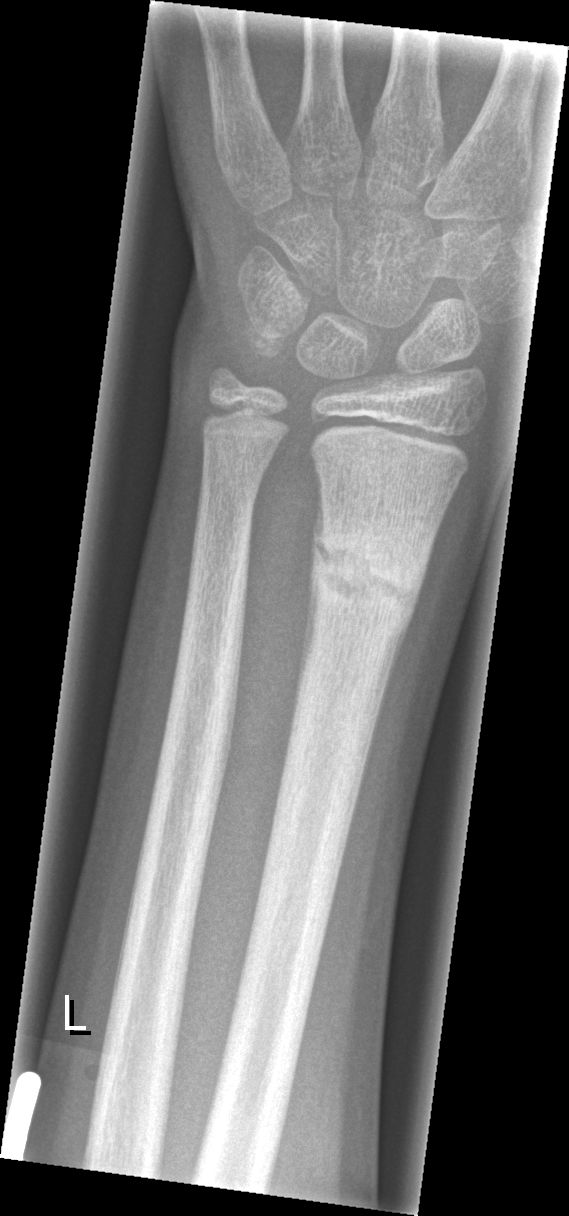
PA view | left wrist XR
Fracture: [298, 529, 434, 616].
Osteopenia.
Fracture classified AO/OTA 23r-M/3.1.
Periosteal thickening identified at [294, 471, 332, 706].